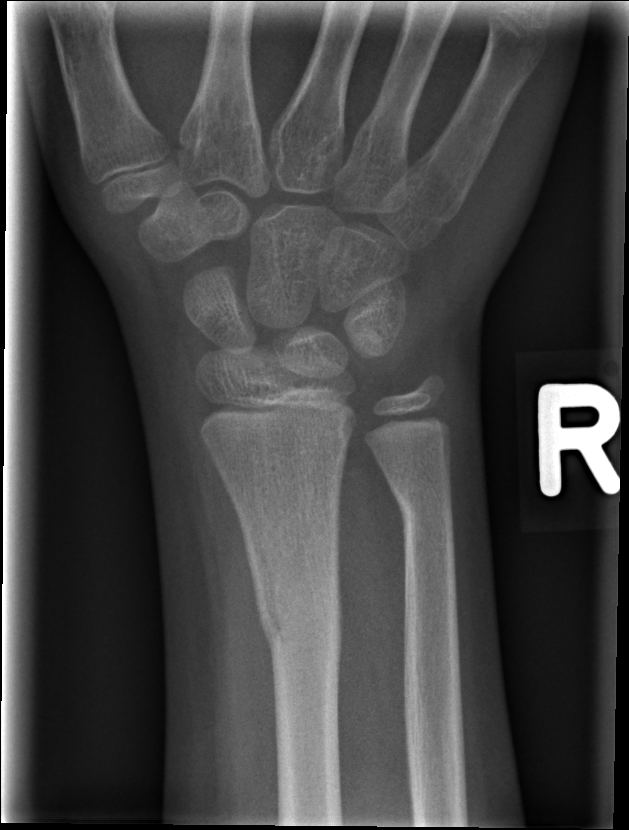 PA view | right wrist X-ray | 7.9y F —
Fracture classified AO/OTA 22r-D/2.1; 23u-M/2.1.
Fx — 256 596 346 677
  393 479 457 527.